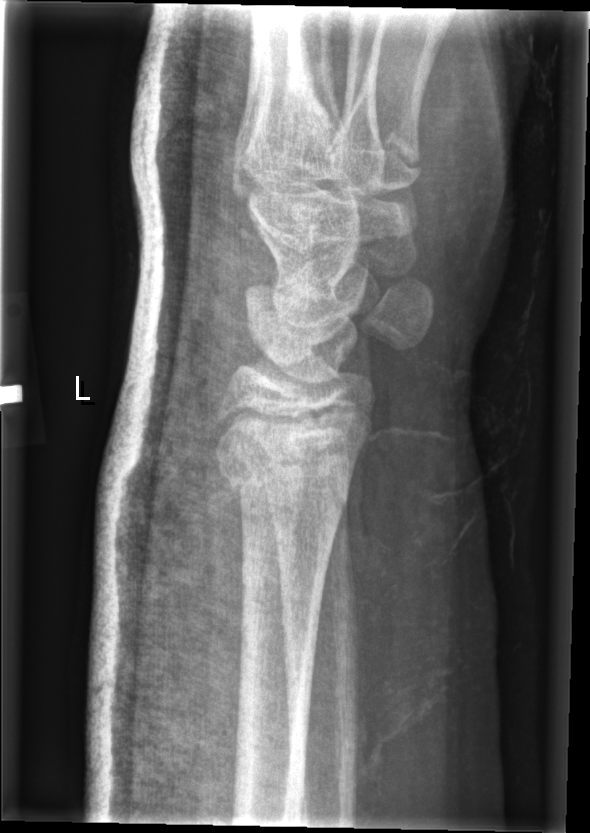

L plain radiograph of the wrist; lat view; pediatric patient (girl, age 12.2); follow-up; cast present; acquired on Siemens —
(pixel coordinates, top-left origin, xyxy)
Fx = [x1=211, y1=432, x2=353, y2=515]
AO classification = 23r-M/3.1